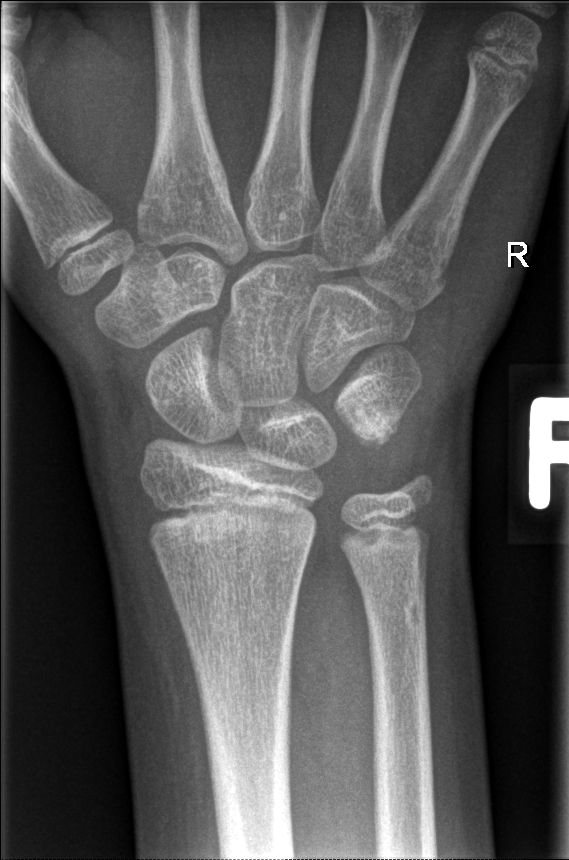

Right plain radiograph of the wrist, AP, 569 x 860 px —
Fracture: none labeled